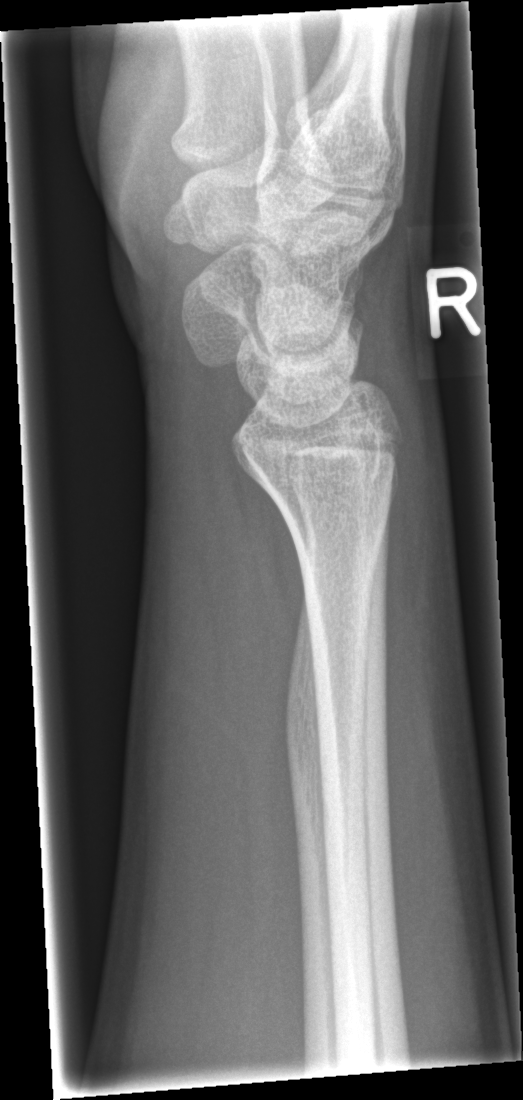

Lat projection, R pediatric wrist radiograph, Siemens:
Findings: Fx: none.